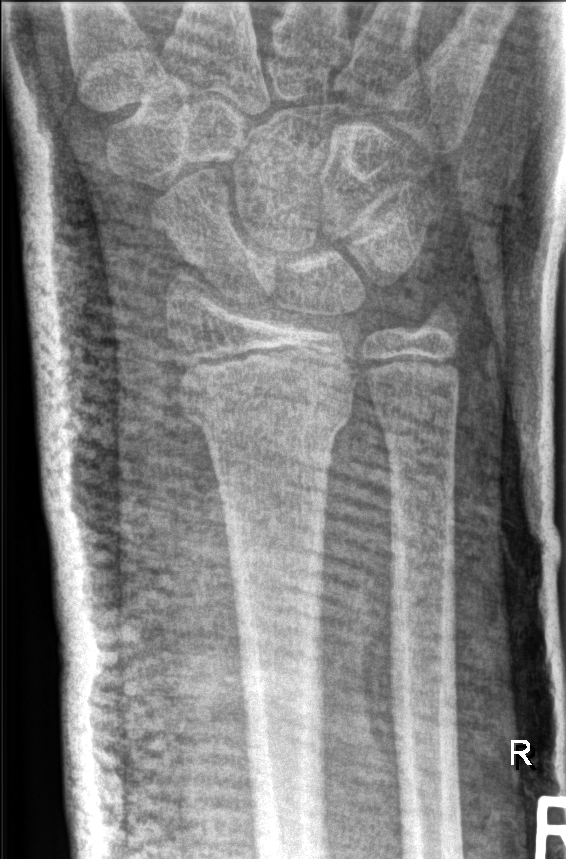 Right wrist plain film; frontal projection; cast present; acquired on Siemens; 566x859 —
bone fracture = 1 @ <180,388>-<355,440>
AO/OTA = 23r-M/2.1